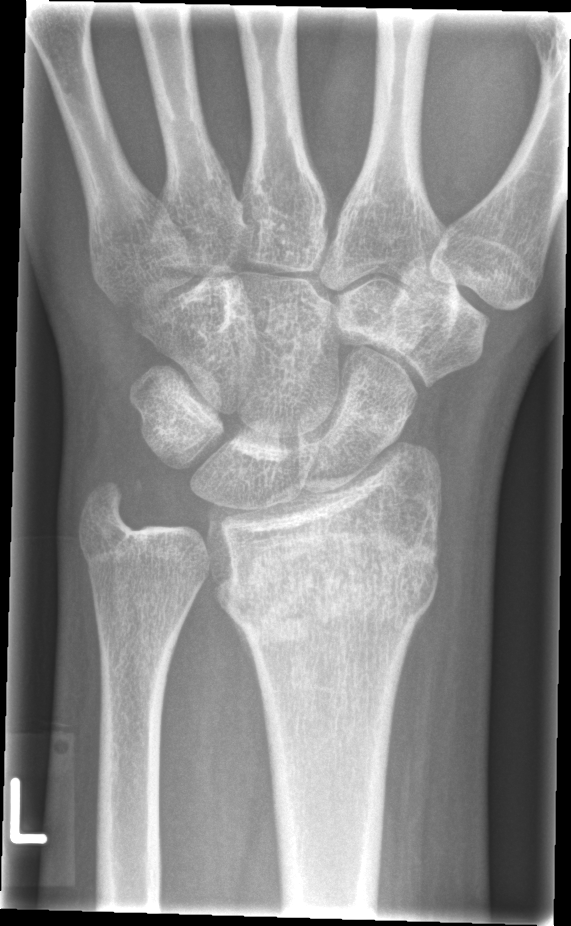

Lt wrist plain film · frontal · age 17.3 y, girl · 571 by 926 pixels.
(coordinates are [x1, y1, x2, y2] in image pixels)
Fracture = 2 @ 208,525,442,649 | 85,475,146,534